Posteroanterior | right wrist radiograph | age 10.7 y, boy | cast present:

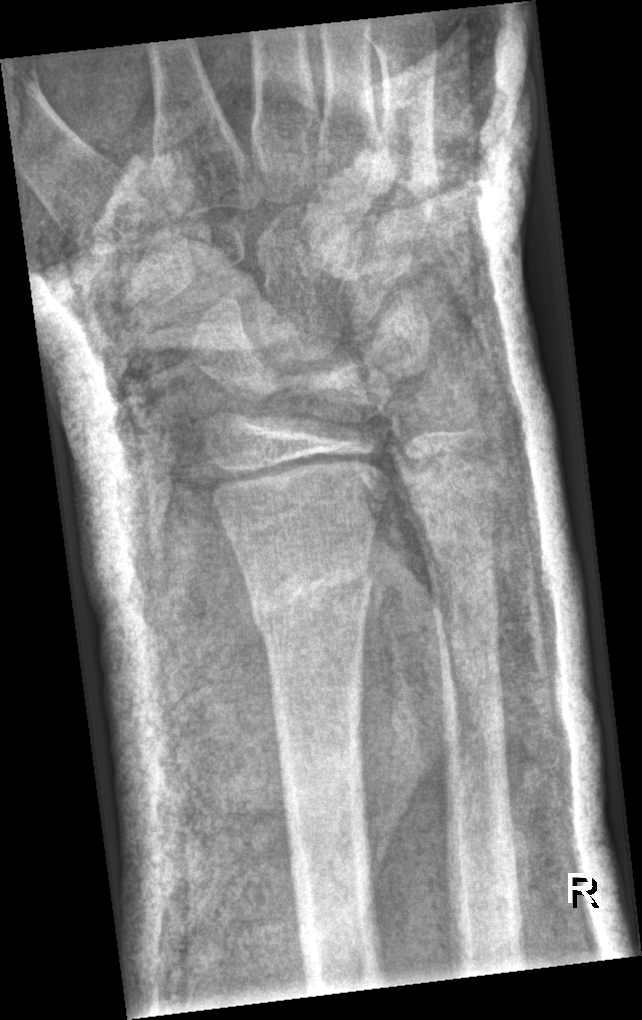
FINDINGS: Fx: (248, 547, 376, 646). Fracture classified AO/OTA 23r-M/3.1.